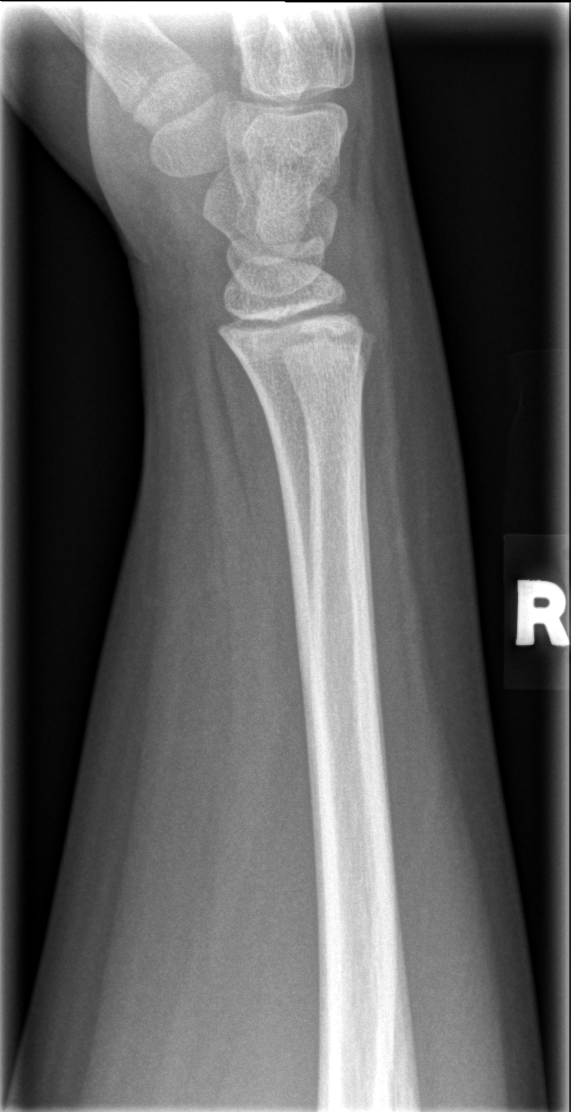
Lat projection; right wrist radiograph; pediatric patient (boy, age 10.8); findings marked uncertain by the reading radiologist; acquired on Siemens
Findings: Fracture: none labeled.